Lat · right plain radiograph of the wrist: 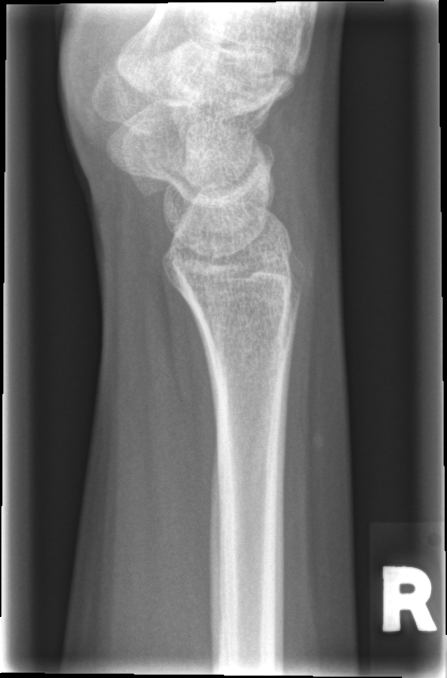 FINDINGS: Fracture: none labeled.